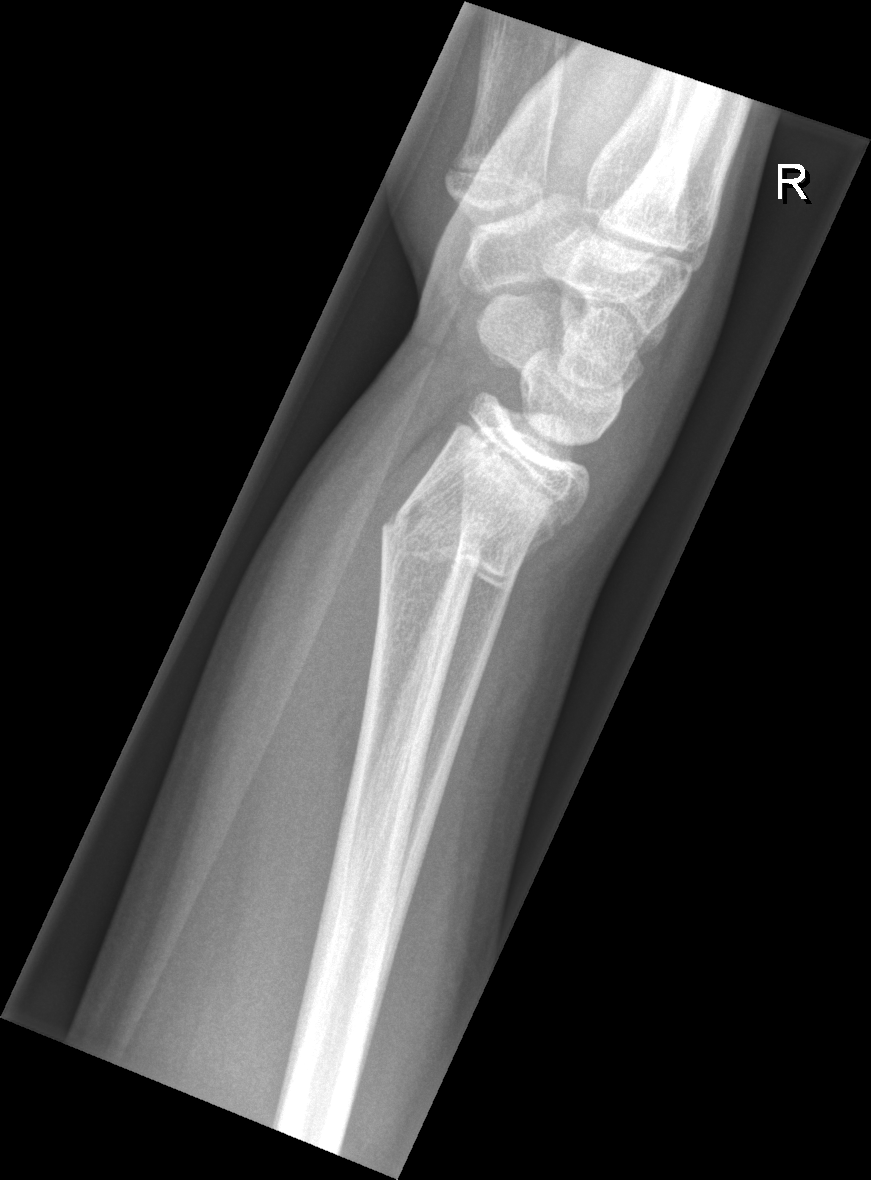
Right wrist plain film | lat view | 12.9-year-old female | image 125.4 mm wide —
  ao: 23r-M/3.1; 23u-E/7
  fracture: 1 @ (left=378, top=497, right=530, bottom=599)
  pronatorsign: (left=318, top=484, right=389, bottom=814)